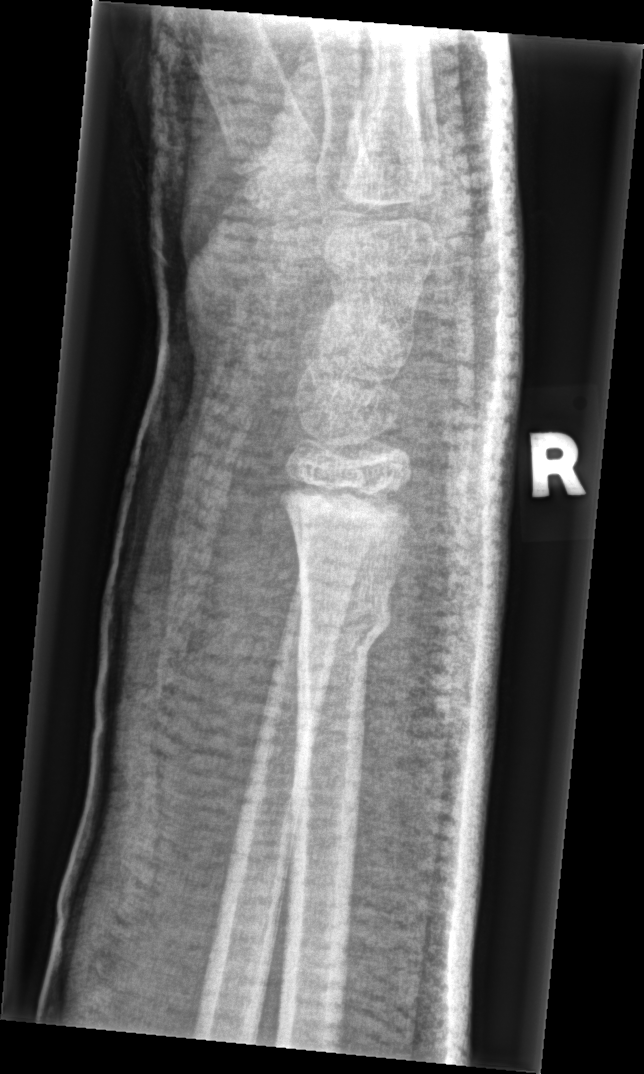
Lateral, Rt wrist plain film, male, 9.8 yo, cast present
AO code: 23r-M/3.1
bone fracture: 1 @ <292,587>-<395,674>